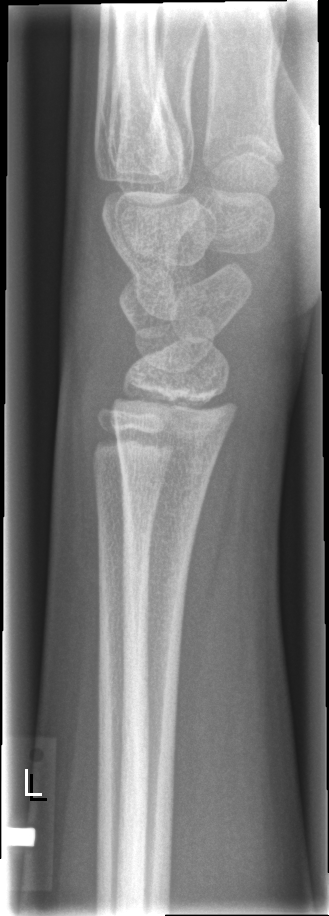

Lt wrist radiograph · lateral projection · 10.3y M · presentation radiograph —
No fracture annotation.